L plain radiograph of the wrist · lateral view — 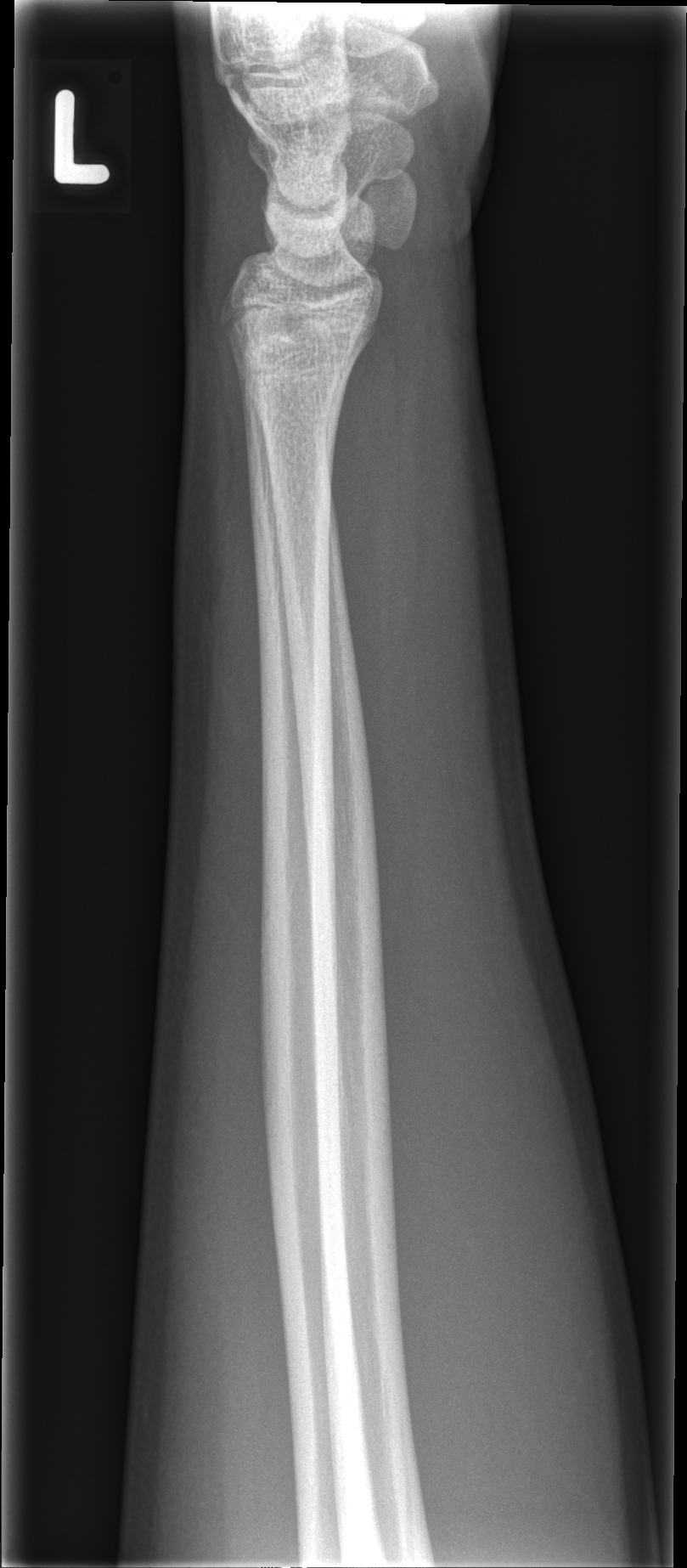
Findings: Fx: none.